Posteroanterior projection | right wrist XR | Siemens | image size 529x954:

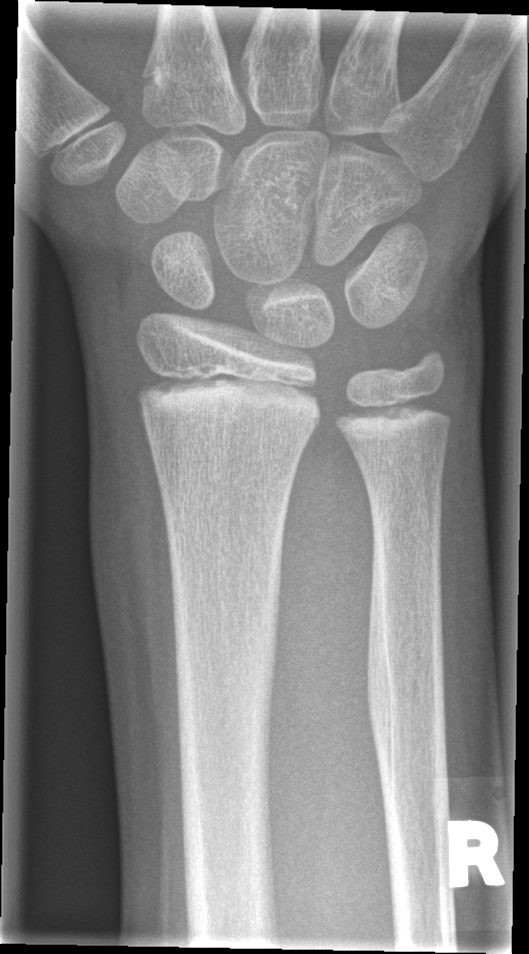
Findings: No fracture bounding box.